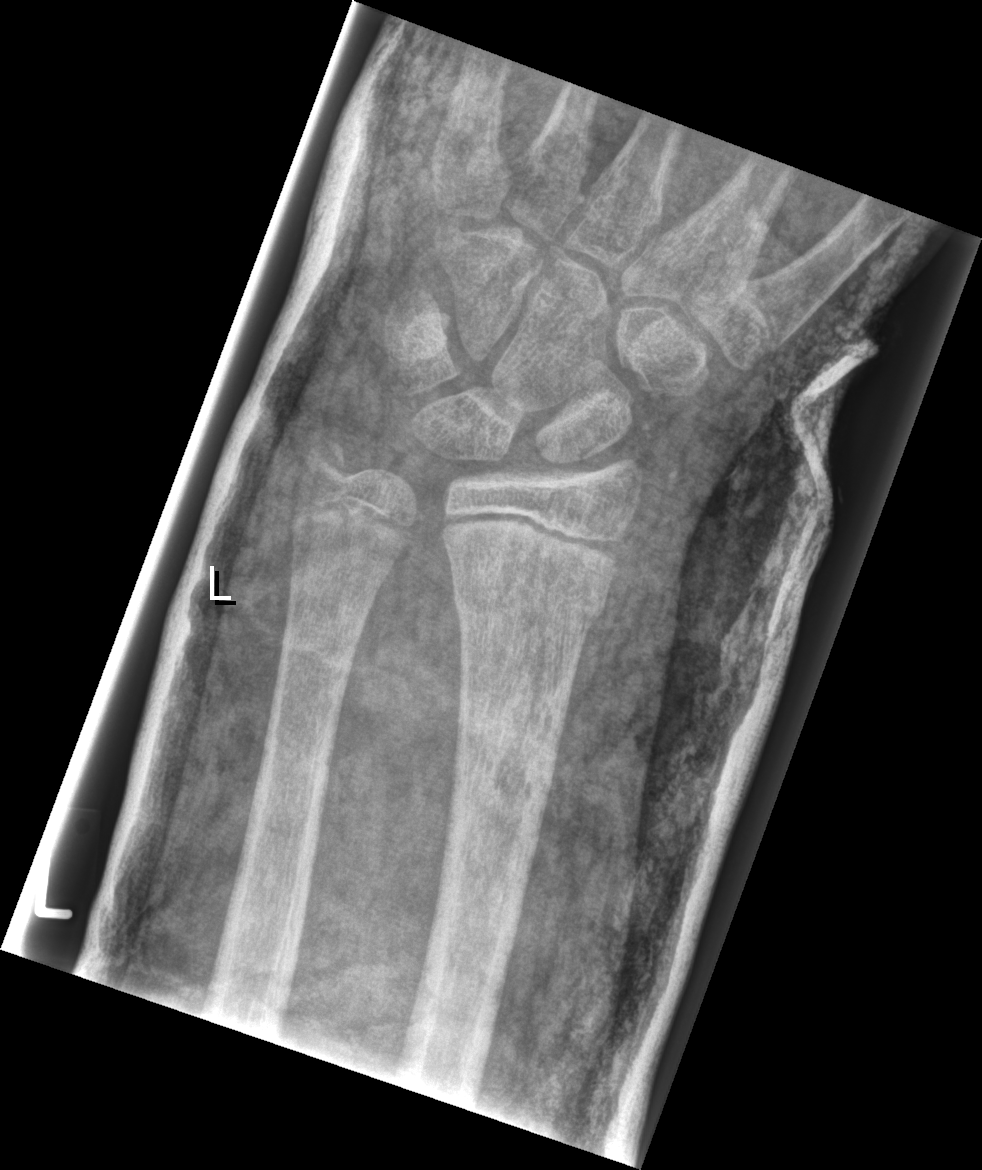

AP, L wrist radiograph, pediatric patient (boy, age 12.2), image 141.4 mm wide —
(bounding boxes in image-pixel xyxy)
Bone fracture: 2 @ <446,549>-<610,634>; <294,426>-<357,490>